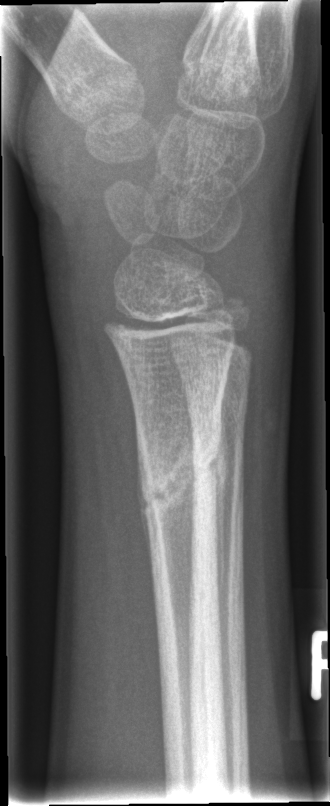

Lat projection; right wrist radiograph.
FINDINGS — Periosteal new bone — 137,450,149,552. Reduced bone mineral density. Fx — 138,421,231,524
  203,290,257,352.